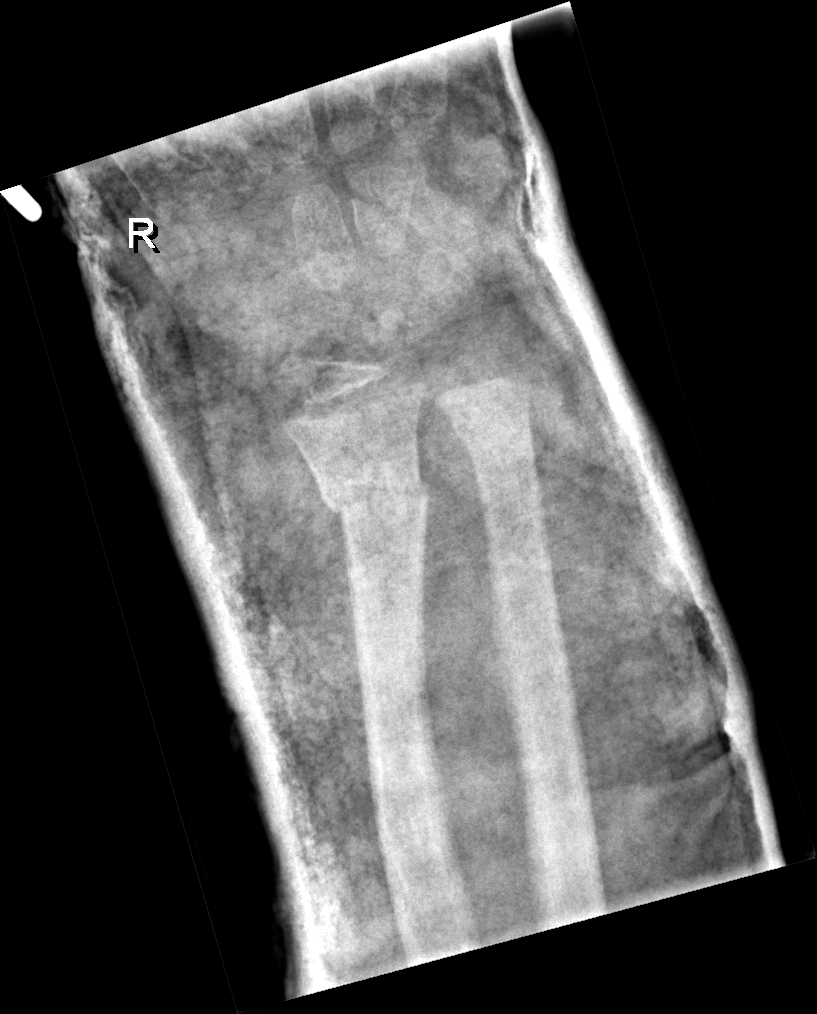

Frontal projection | right wrist XR
(boxes as x1,y1,x2,y2 (top-left / bottom-right, pixel units))
fracture = 2 @ [316, 466, 430, 521]; [446, 399, 540, 458]
AO/OTA = 23r-M/3.1; 23u-M/2.1